Right wrist X-ray; lateral projection; girl, 13.4 yo; subsequent exam; in cast; Siemens —

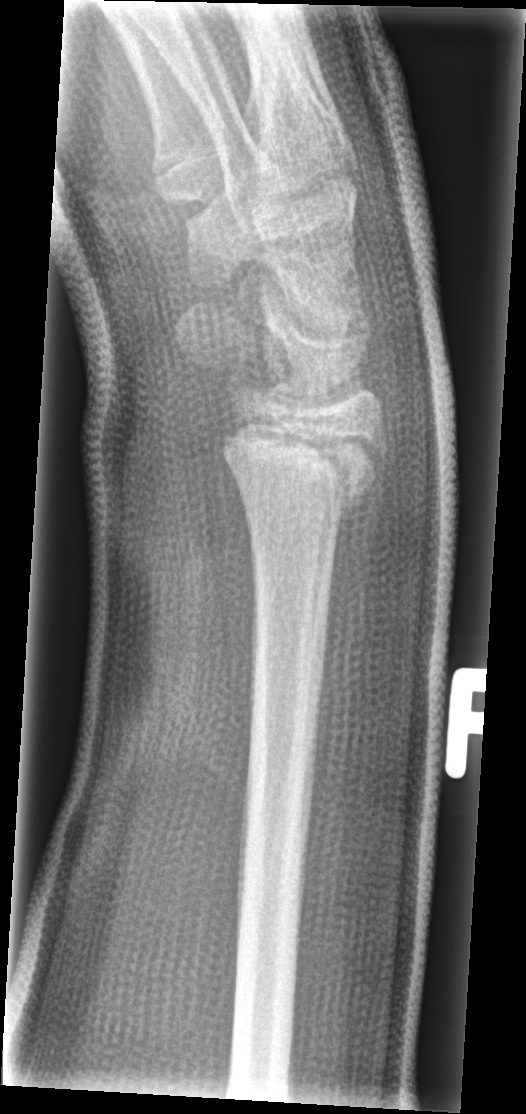 (pixel coordinates, top-left origin, xyxy)
Q: Fracture present?
A: Bone fracture — <206,408>-<394,510>
Q: What is the AO/OTA classification?
A: AO/OTA classification: 23r-E/2.1; 23u-E/7